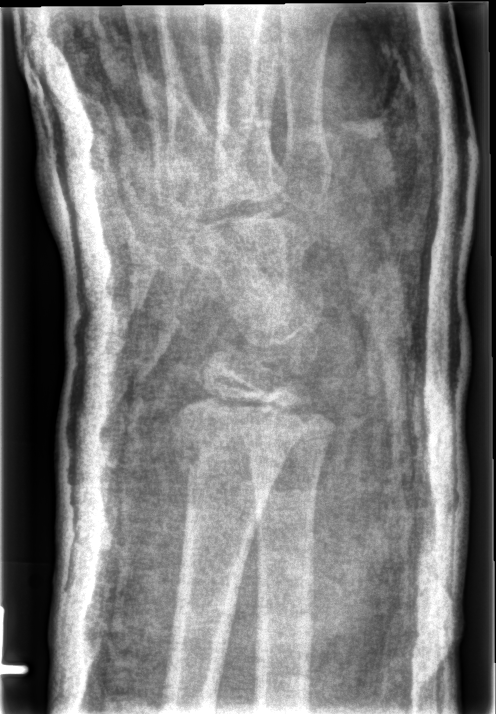 L pediatric wrist radiograph | lateral projection | follow-up
AO classification: 23r-M/2.1
fracture: 1 @ 161,424,295,482